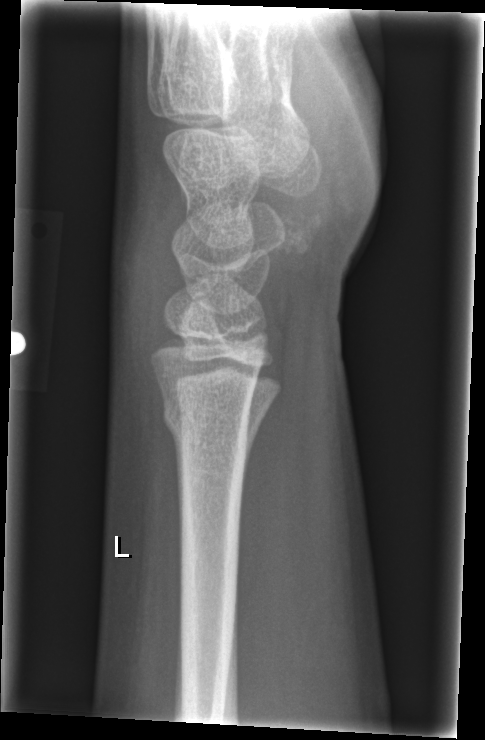 Lt wrist XR | lat | girl, 10 yo | index exam | 69.8 mm image width | image size 485x740.
soft-tissue finding = 1 @ (106, 149, 183, 429)
bone fracture = (159, 393, 253, 454)